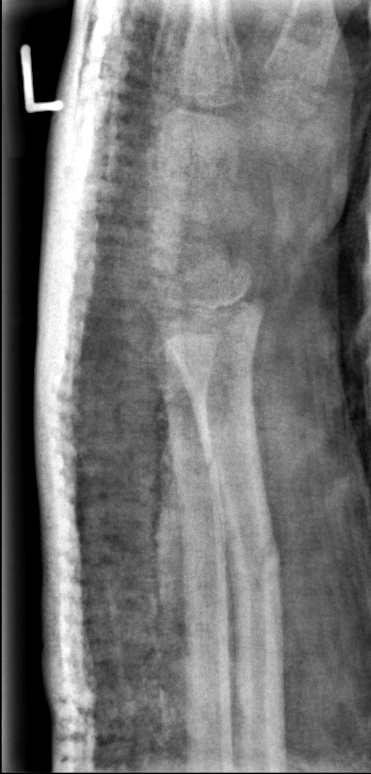 Lat view, Lt wrist plain film, follow-up, Siemens —
Findings: (pixel coordinates, top-left origin, xyxy) AO code 22r-D/2.1; 23u-M/2.1. Fx identified at <227,523>-<285,598>.